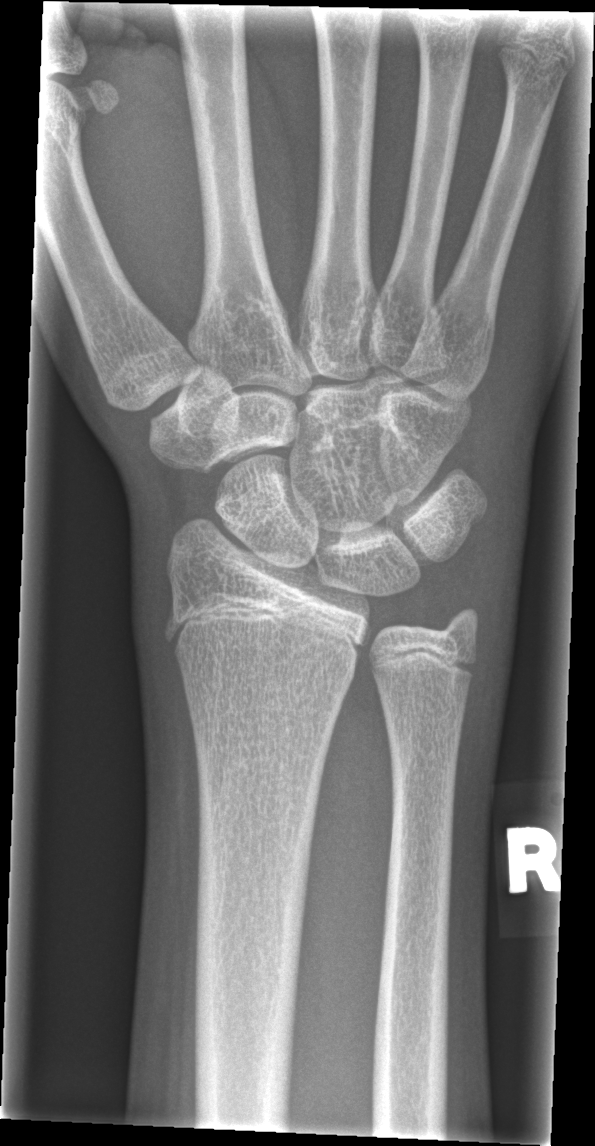 AP · right wrist plain radiograph of the wrist · age 14.4 y, female.
- No fracture annotation.